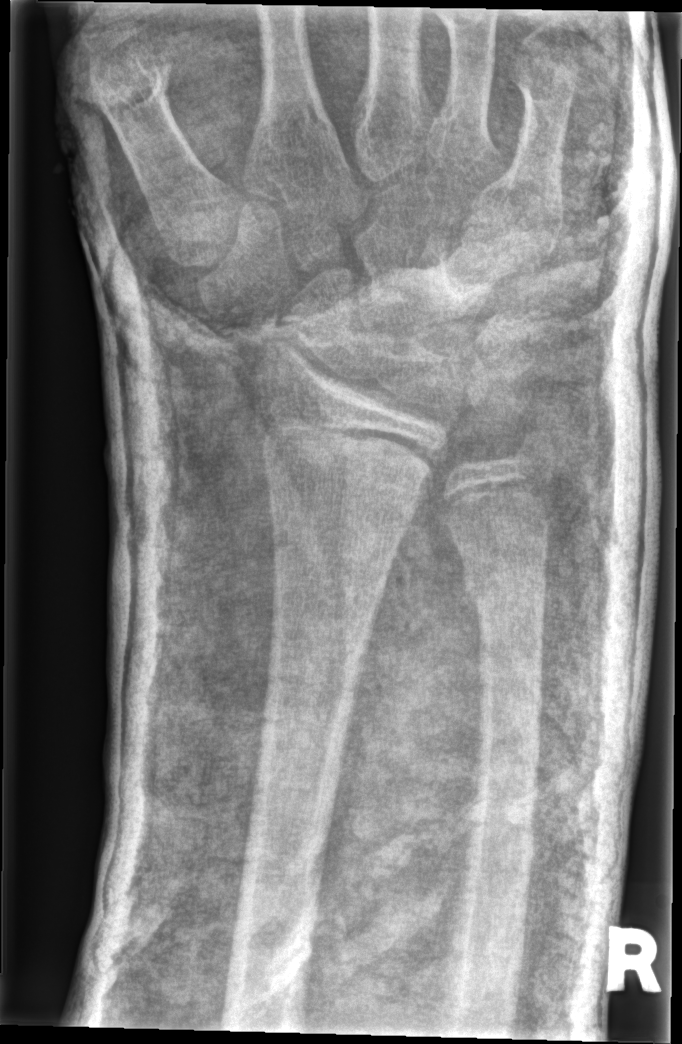
Posteroanterior projection | R wrist radiograph | follow-up | in cast
- Bone fracture: [264, 414, 444, 525] [459, 552, 549, 624].